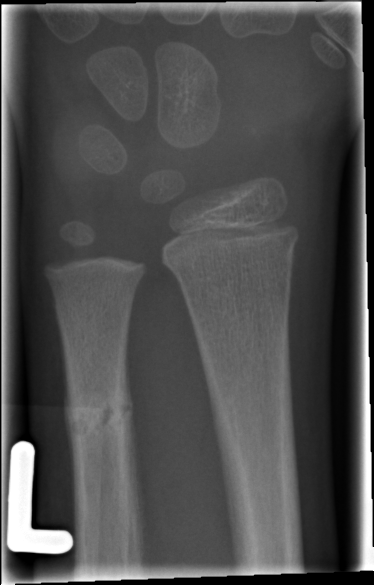 Left pediatric wrist radiograph, AP, male, 7.3 yo, acquired on Siemens —
{
  "ao": "23u-M/3.1",
  "osteopenia": "present",
  "fracture": "1 @ 63,373,134,448"
}